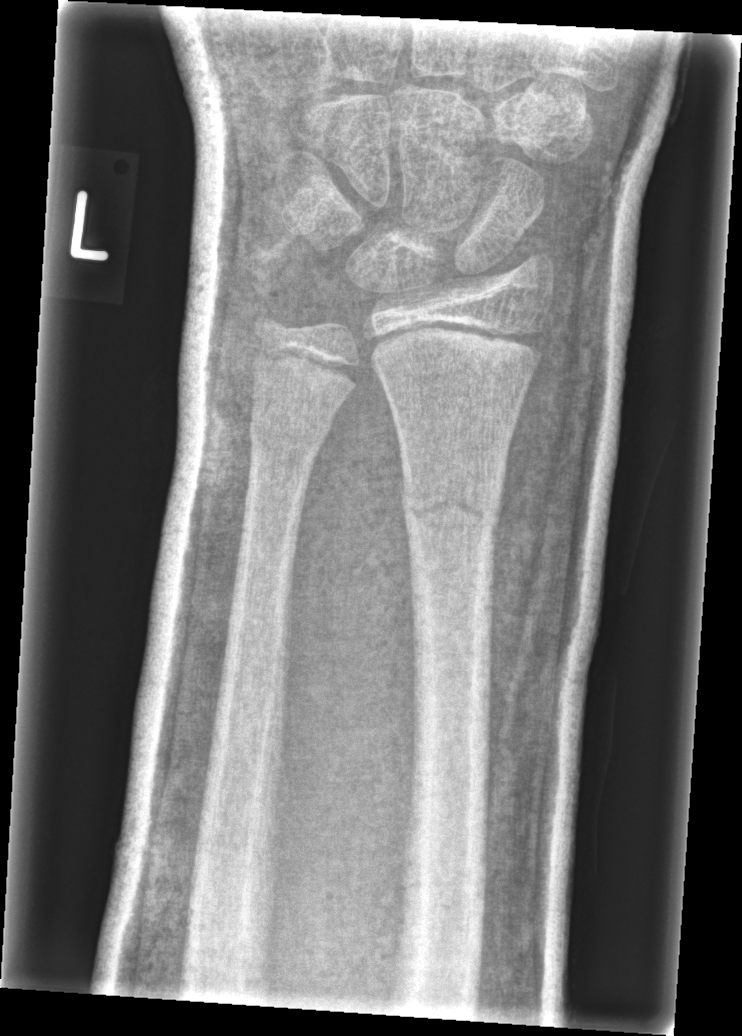 Left wrist plain film; PA/AP projection; 15.1-year-old male; cast present —
  # bounding boxes in image-pixel xyxy
  fracture: 2 @ [x1=396, y1=470, x2=504, y2=546], [x1=244, y1=404, x2=324, y2=485]
  ao: 23r-M/3.1; 23u-M/2.1